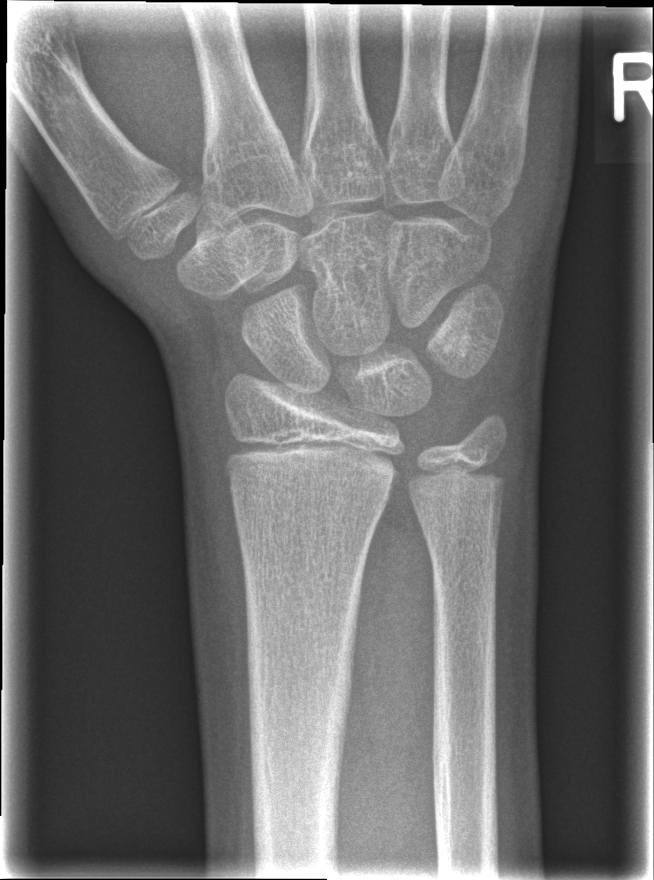

Posteroanterior projection · right pediatric wrist radiograph · boy, 10.5 yo · acquired on Siemens
• No fracture labeled.